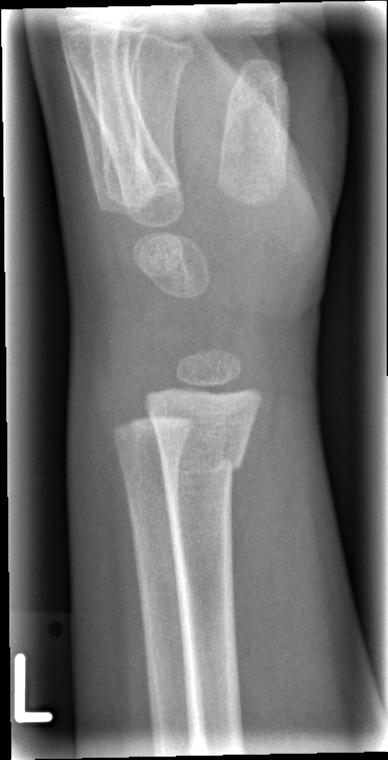 Left wrist plain film; lat projection; Siemens; 388 x 760 px —
FINDINGS — (pixel coordinates, top-left origin, xyxy) Fracture classified AO/OTA 23r-M/2.1. Bone fracture: [158, 435, 246, 479].